AP, right wrist XR, boy, 15.4 yo, 660 x 1568 px 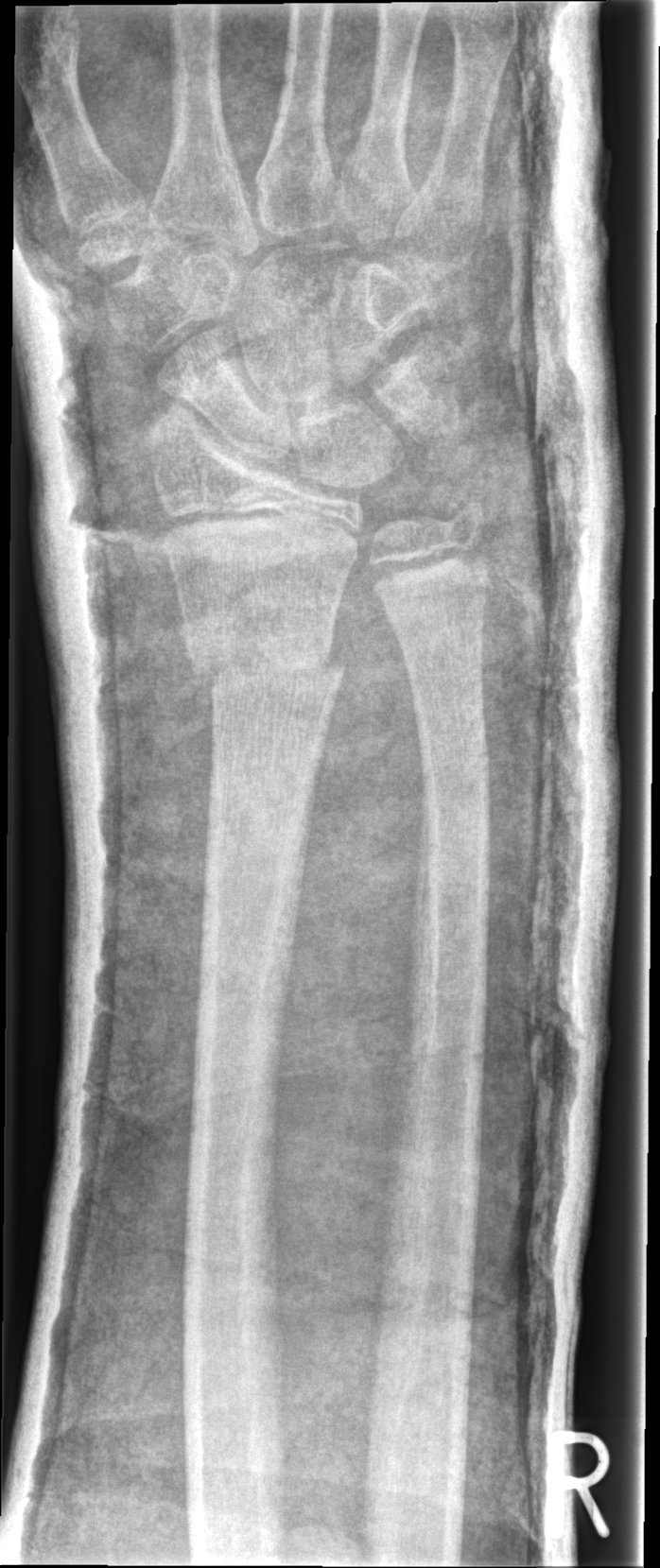

Fx — [x1=182, y1=623, x2=348, y2=697].